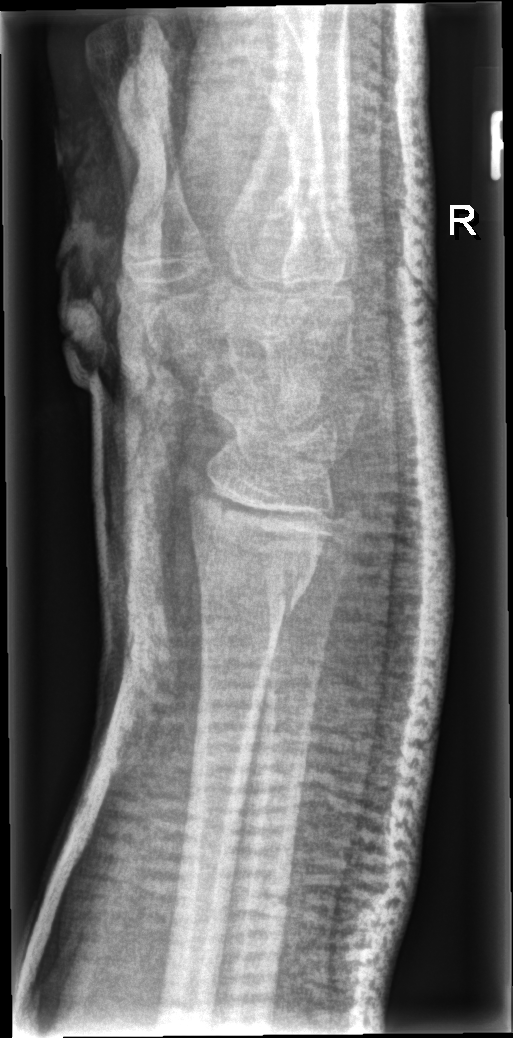 R wrist X-ray; lat projection; age 11.5 y, girl; imaged through cast; detector: Siemens.
{
  "_coords": "coordinates are [x1, y1, x2, y2] in image pixels",
  "fracture": "<189,515>-<322,635>",
  "ao": "23r-E/2.1"
}